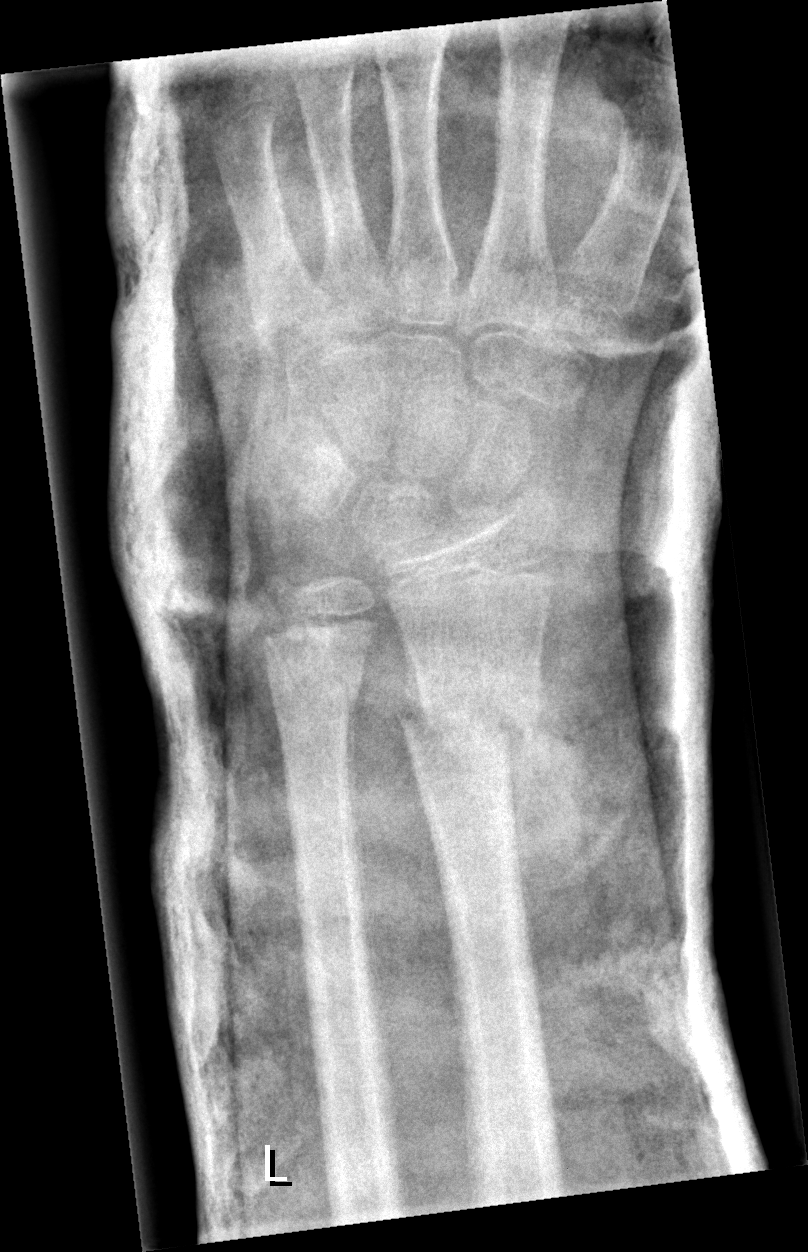
L pediatric wrist radiograph · PA/AP view · in cast
{
  "_coords": "coordinates are [x1, y1, x2, y2] in image pixels",
  "fracture": "2 @ 394,680,546,759\n  265,664,365,727",
  "ao": "23r-M/3.1; 23u-M/2.1"
}